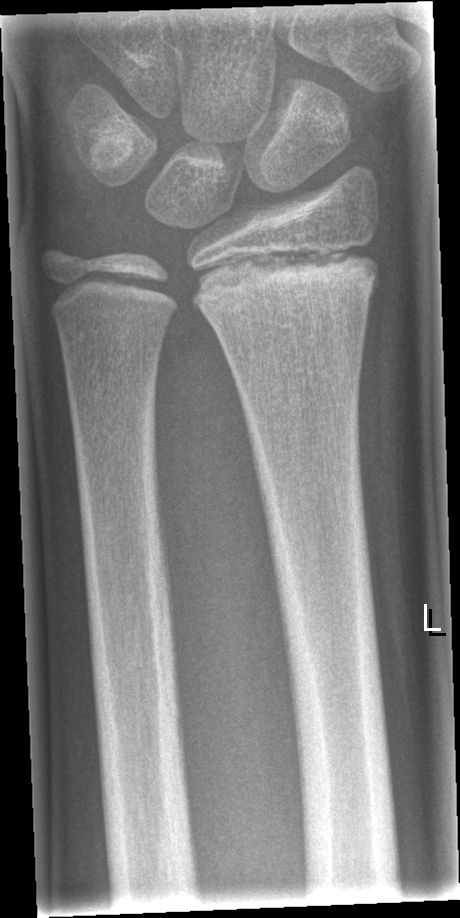 Frontal view, left wrist X-ray, Siemens
Fracture = present but not clearly seen in this view
AO code = 23r-E/1